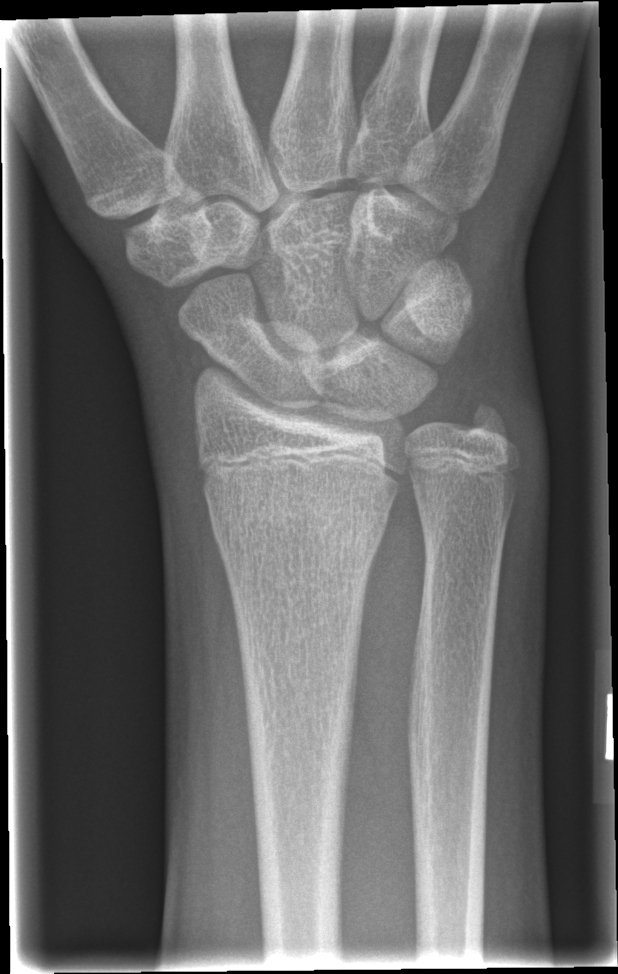

R plain radiograph of the wrist · AP · age 14.5 y, girl:
Findings: Osteopenia. Fracture classified AO/OTA 23r-M/2.1. One Fx at (left=206, top=479, right=391, bottom=562).